PA view; left wrist plain radiograph of the wrist; pediatric patient (boy, age 10.5); follow-up study:
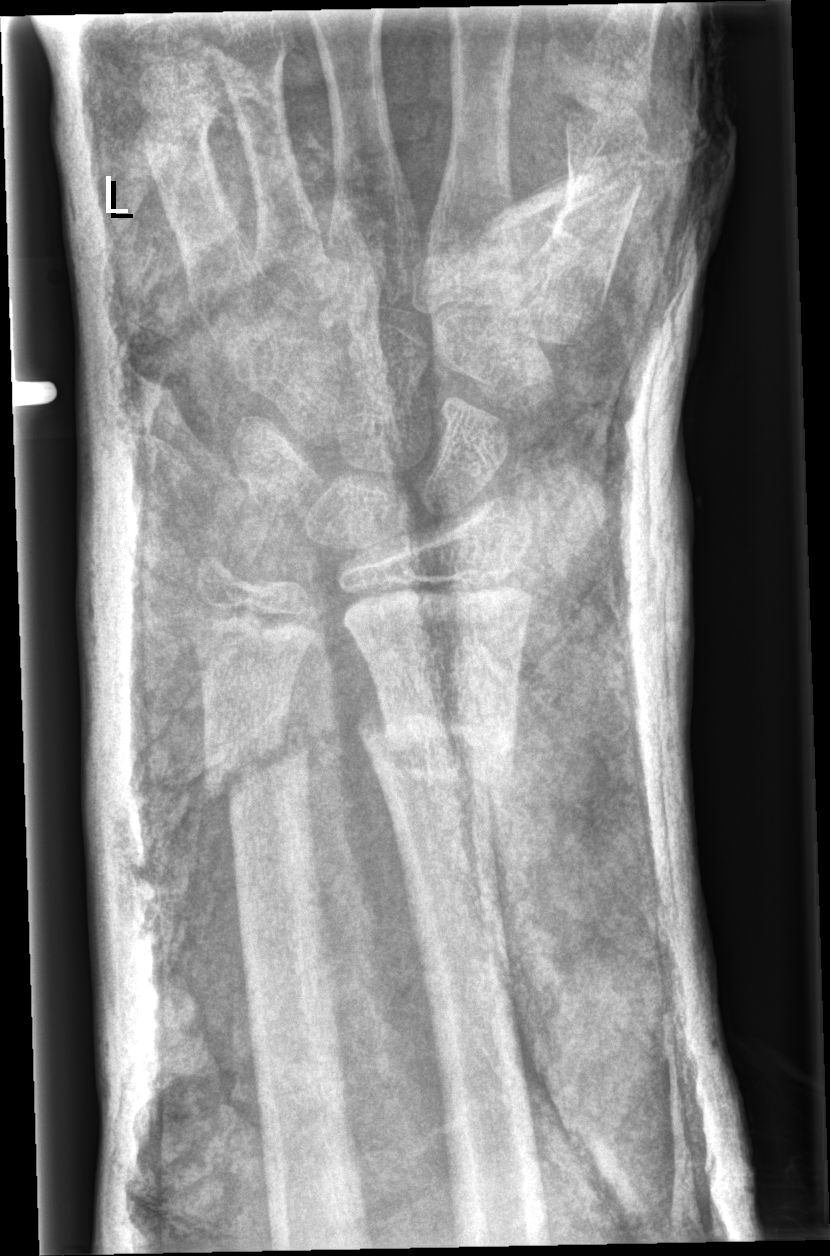
AO/OTA classification: 23-M/3.1.
Bone fractures — bbox(355, 692, 517, 830); bbox(202, 720, 313, 815).